Lt wrist radiograph · lateral · pediatric patient (boy, age 11.5) · presentation radiograph · image width 73.7 mm — 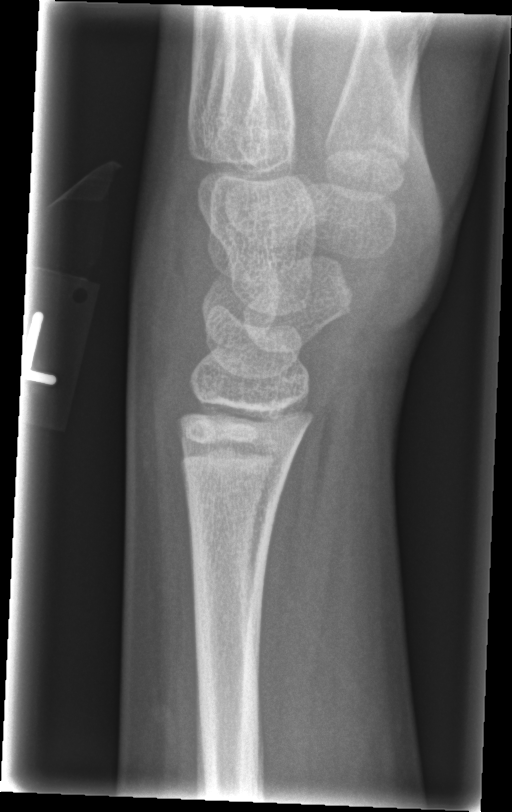
Soft-tissue swelling: bbox(125, 129, 231, 444). Fx: none.